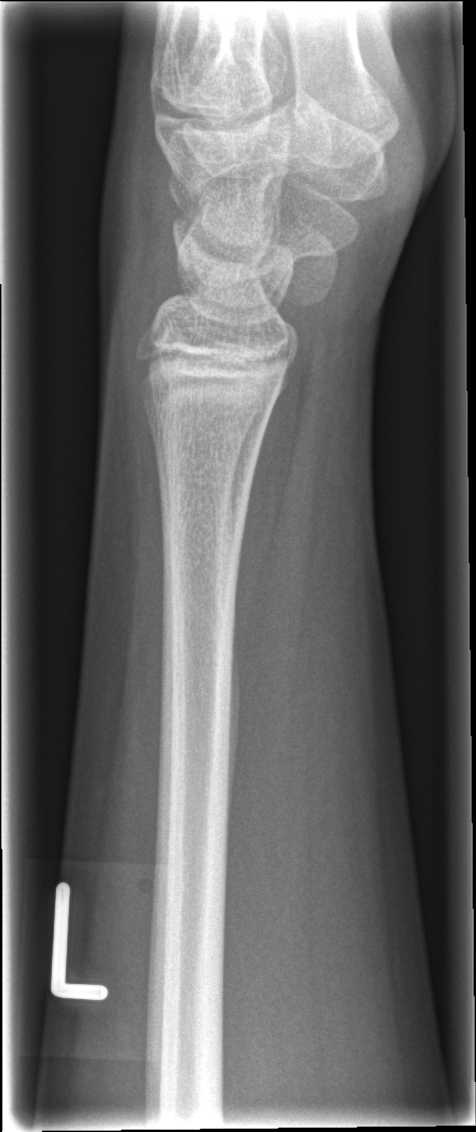

Left wrist pediatric wrist radiograph; lat projection; age 12.1 y, female —
One soft-tissue swelling at [x1=101, y1=131, x2=187, y2=342].
Fx: none.